Lateral projection; left wrist pediatric wrist radiograph; cast in situ; 647 x 1128 px
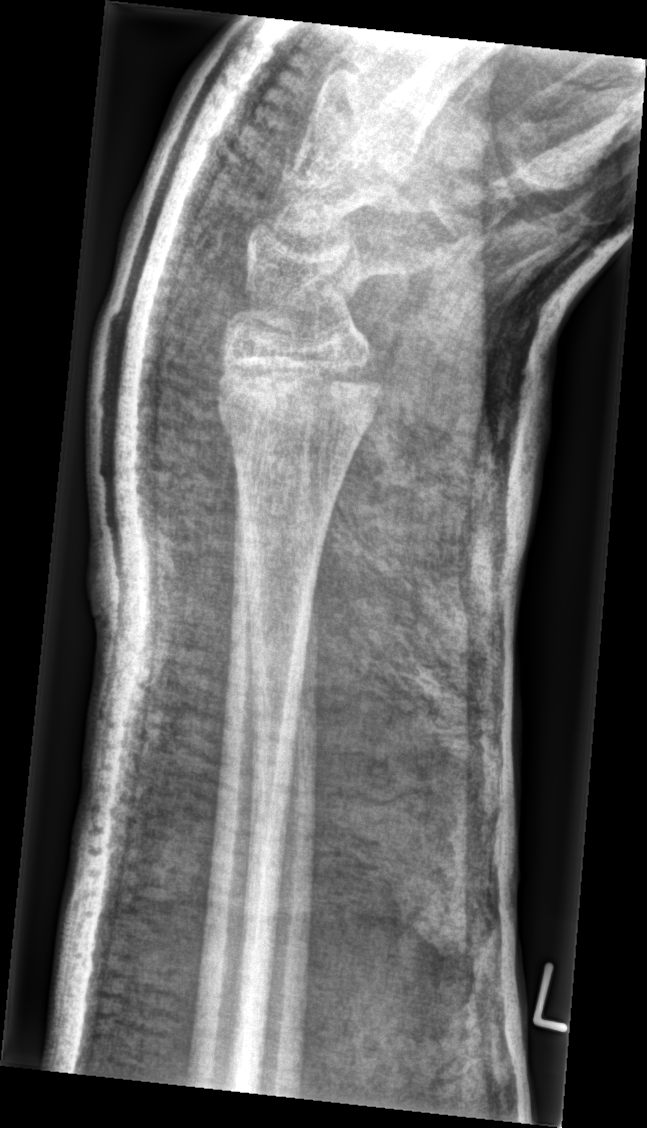 Boxes as x1,y1,x2,y2 (top-left / bottom-right, pixel units). Fracture — <213,355>-<387,458>. AO code 23r-E/2.1; 23u-E/7.